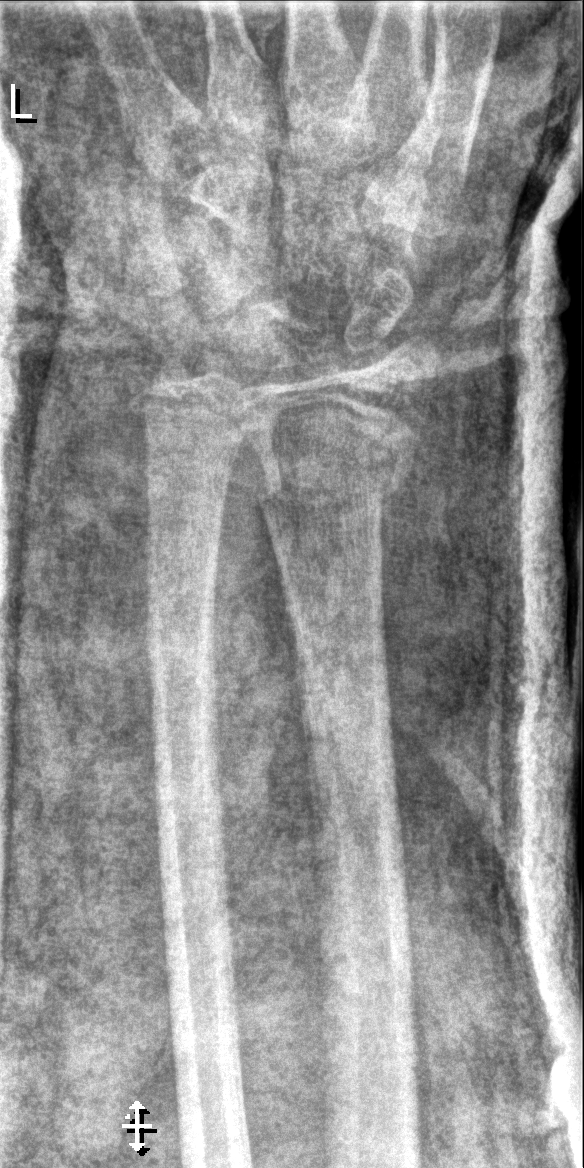

PA projection | Lt pediatric wrist radiograph | 11.3-year-old girl | imaged through cast
Boxes as x1,y1,x2,y2 (top-left / bottom-right, pixel units).
Two bone fractures at <251,455>-<413,518> <136,389>-<252,457>.